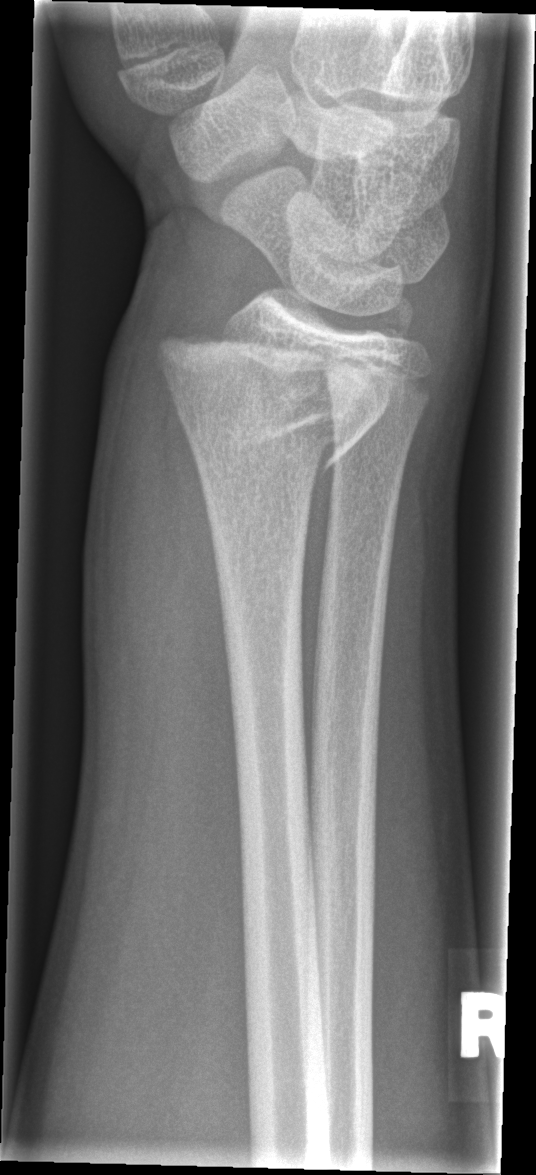
Right wrist plain radiograph of the wrist; lateral projection; pediatric patient (male, age 12.3):
AO/OTA classification: 23r-E/2.1; 23u-E/7. Fracture: 149,324,397,484 | 370,292,432,356. Soft tissue abnormality — 84,340,239,822.